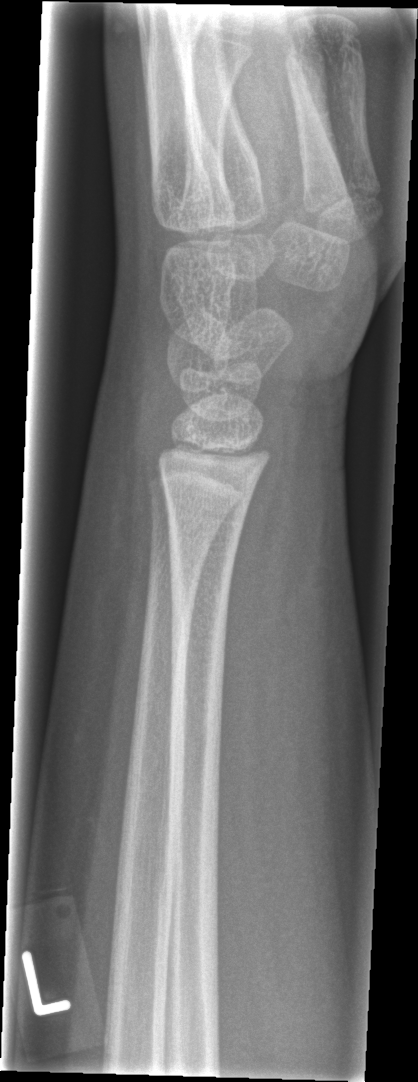 Lateral | left pediatric wrist radiograph | pediatric patient (girl, age 6.3) | index exam | Siemens | image width 60.2 mm.
Fx: none labeled